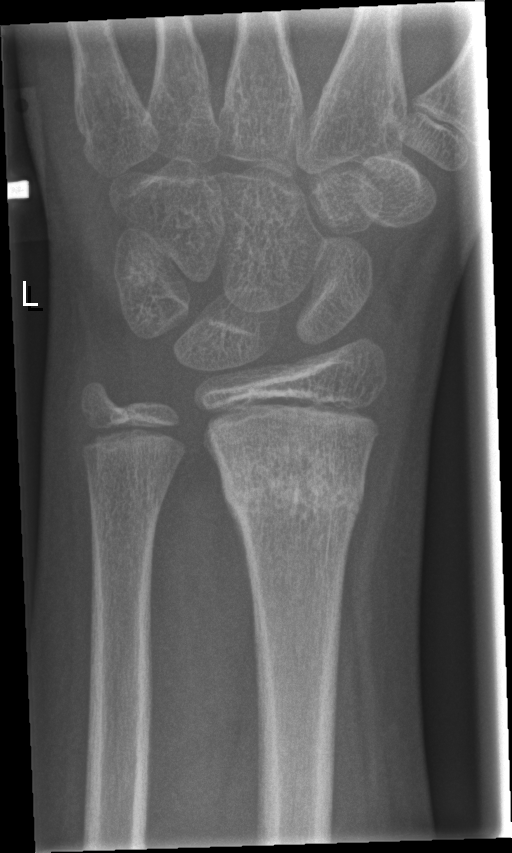

Posteroanterior projection · Lt wrist XR · male, 9.7 yo · acquired on Siemens.
• Pixel coordinates, top-left origin, xyxy.
• AO code 23-M/2.1.
• Bone fracture identified at <218,455>-<367,533>.